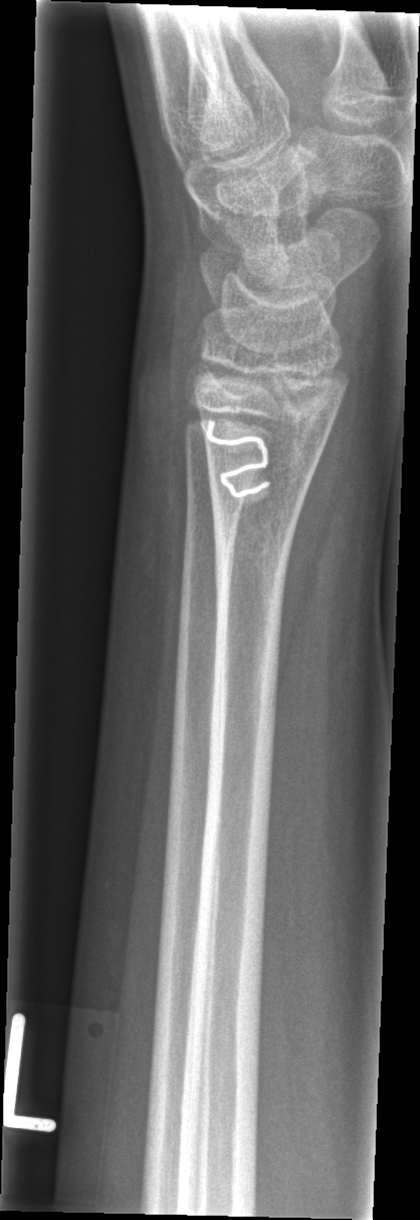
Lateral view, Lt wrist plain film, pediatric patient (girl, age 11.7), index exam:
Fx = none labeled
Metal = (206, 419, 275, 504)
Bone anomaly = 1 @ (253, 354, 345, 434)